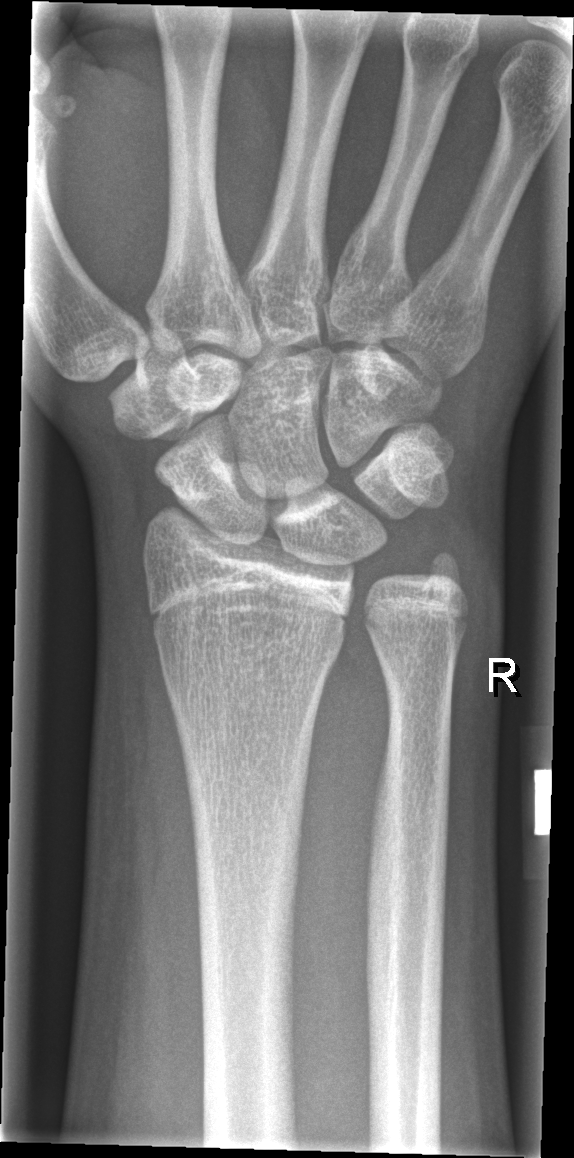 Posteroanterior projection; R wrist XR; 15.5y F; index exam; acquired on Siemens.
bone fracture: none labeled